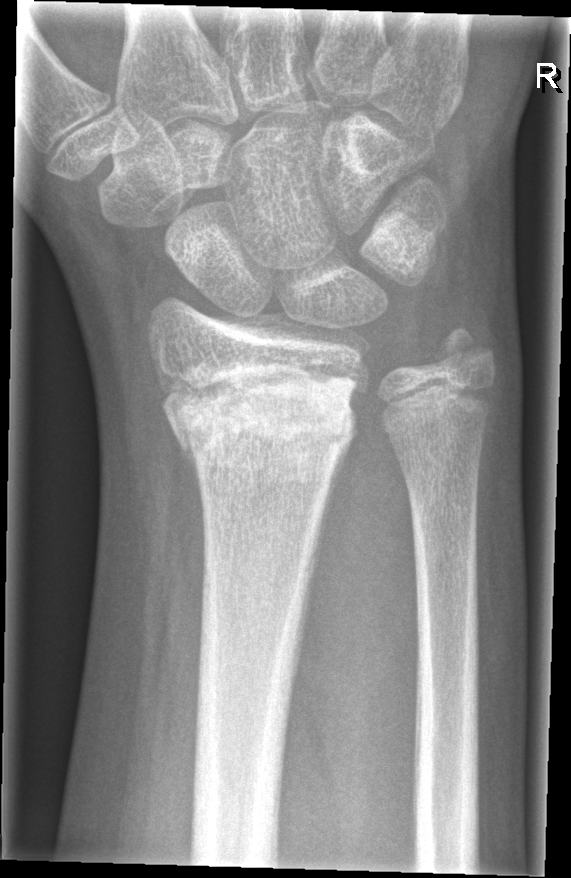

Right wrist XR, PA/AP, pediatric patient (male, age 13.1):
Q: Is there periosteal reaction?
A: One periosteal thickening at <183,431>-<205,518>
Q: AO code?
A: AO/OTA classification: 23r-M/3.1; 23u-E/7
Q: Is there a fracture?
A: Fracture: <158,368>-<366,481>; <429,321>-<498,377>